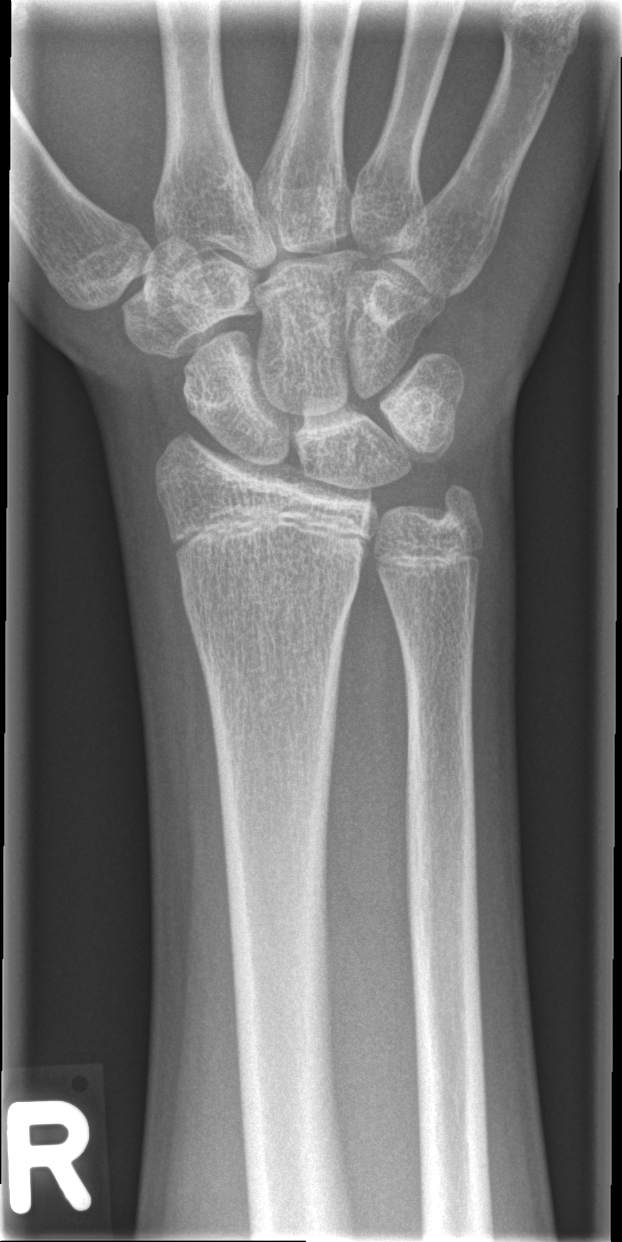
Right plain radiograph of the wrist | AP view:
Q: Is there a fracture?
A: Fracture: present but not clearly seen in this view
Q: What is the AO/OTA classification?
A: Fracture classified AO/OTA 23r-M/2.1